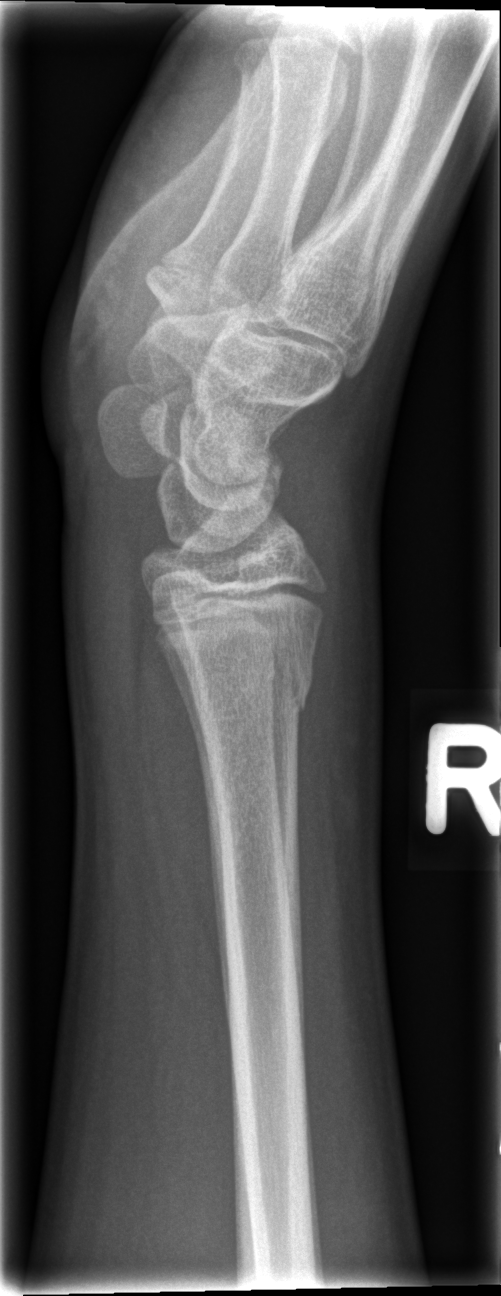 Lateral · right wrist plain film · male, 14.1 yo · 501 by 1296 pixels:
bone fracture: (171, 636, 320, 720)
AO classification: 23r-M/2.1
pronator quadratus fat-pad sign: 1 @ (140, 613, 221, 956)